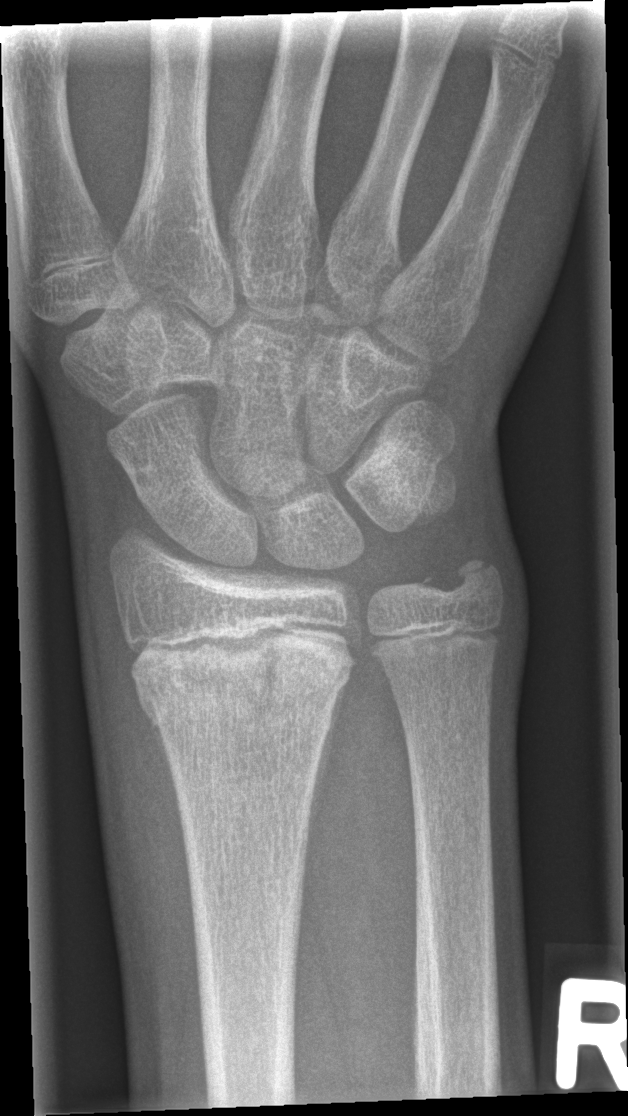 Right wrist XR, PA.
  # bounding boxes in image-pixel xyxy
  periostealreaction: 2 @ (left=305, top=681, right=347, bottom=850); (left=141, top=700, right=183, bottom=818)
  fracture: (left=126, top=609, right=360, bottom=726) (left=420, top=547, right=506, bottom=614)
  ao: 23r-M/3.1; 23u-E/7
  osteopenia: present